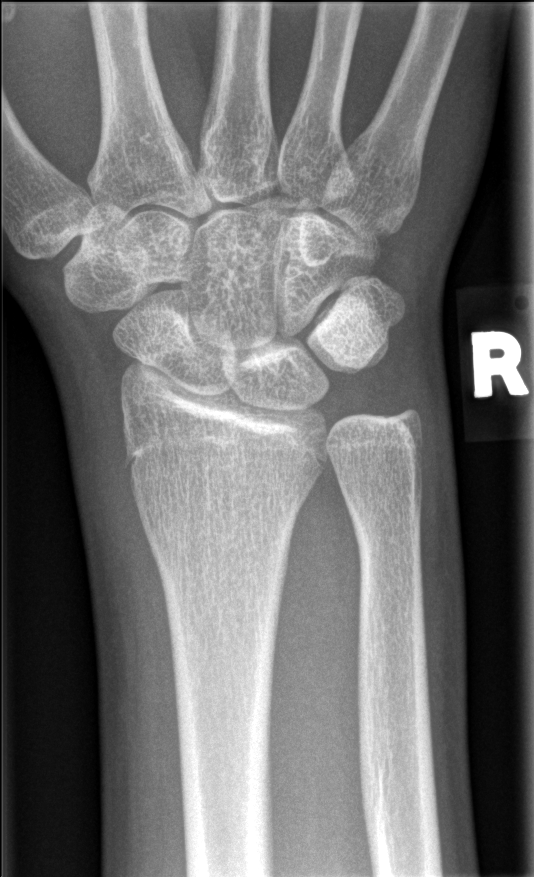
AP view, right wrist X-ray
FINDINGS — Fracture: none labeled.